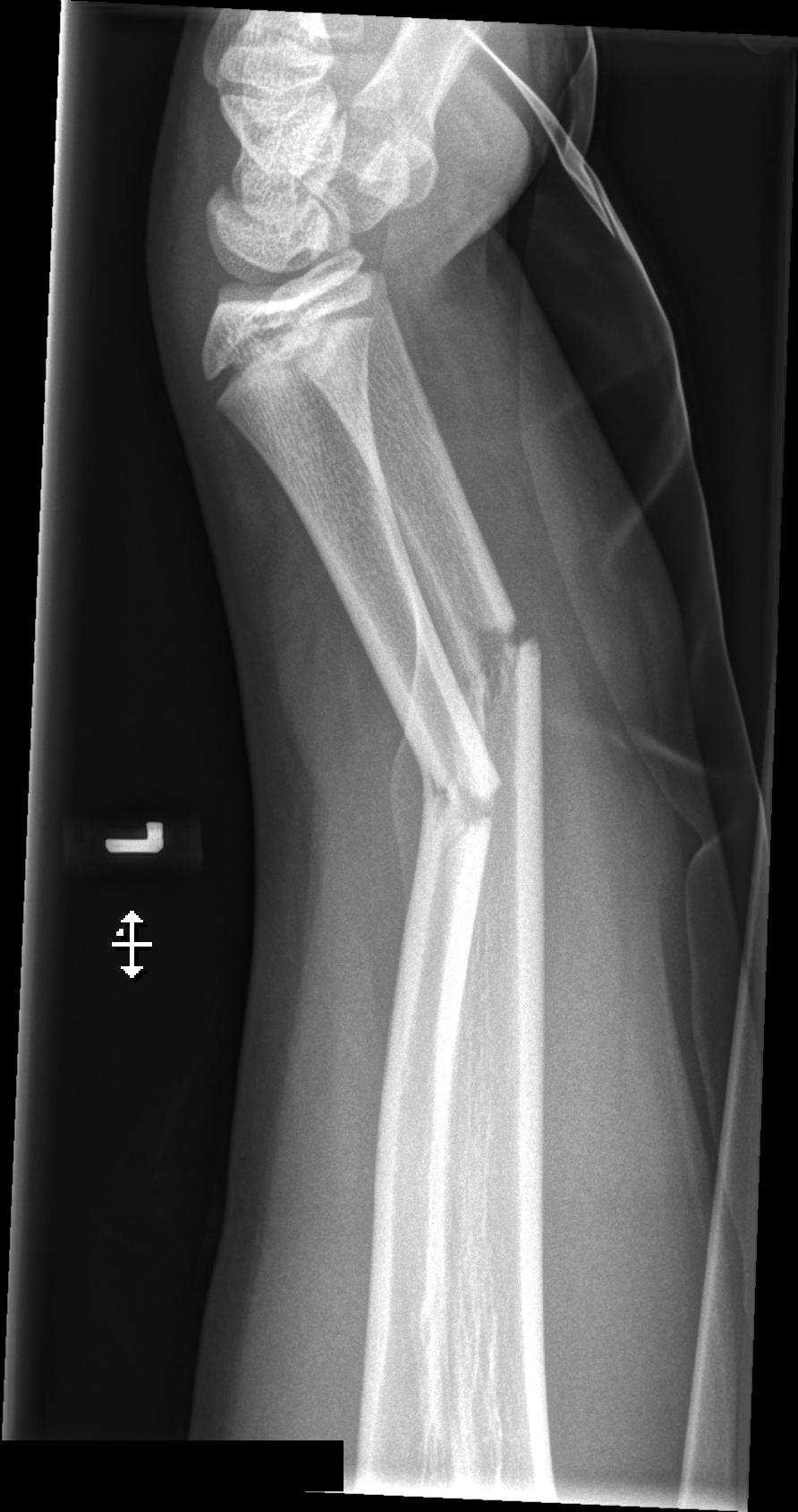

Lateral; Lt wrist XR; presentation radiograph; 798 x 1512 px
fracture: 2 @ bbox(452, 607, 546, 709) bbox(413, 758, 505, 851)
AO classification: 22-D/2.1; 23u-E/7